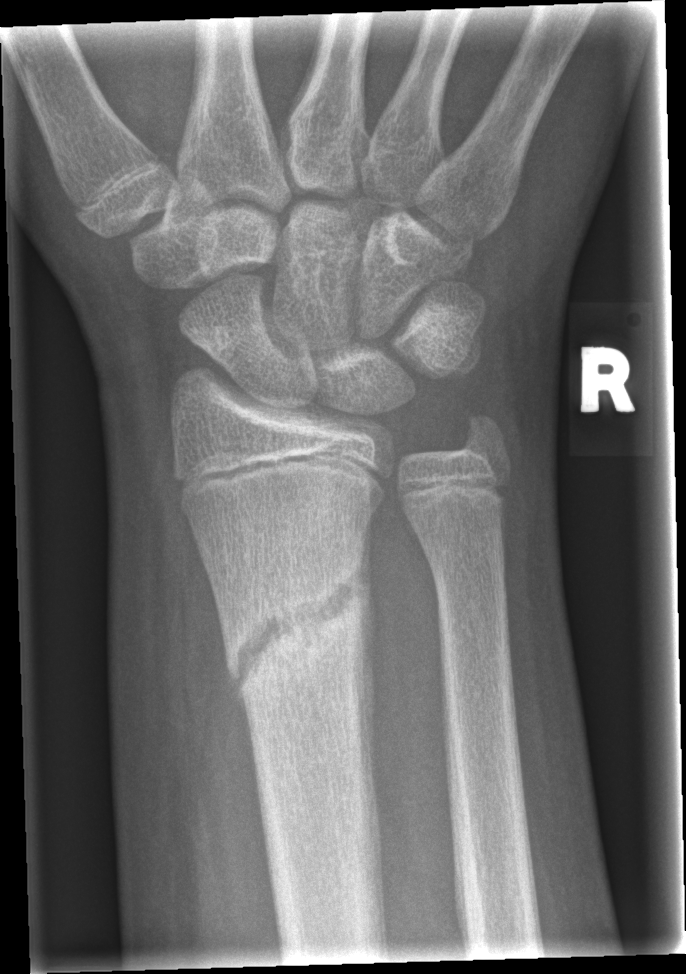

R wrist XR; posteroanterior projection.
Fx = (left=222, top=550, right=373, bottom=703); (left=452, top=401, right=511, bottom=464)
osteopenia = present